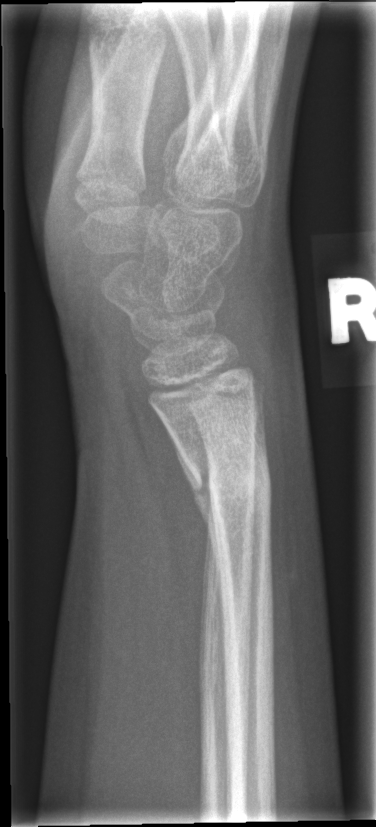

Rt wrist radiograph · lateral view
Boxes as x1,y1,x2,y2 (top-left / bottom-right, pixel units). Periosteal reaction identified at (169, 432, 223, 610). Bone fracture — (172, 431, 276, 531). Osteopenia.